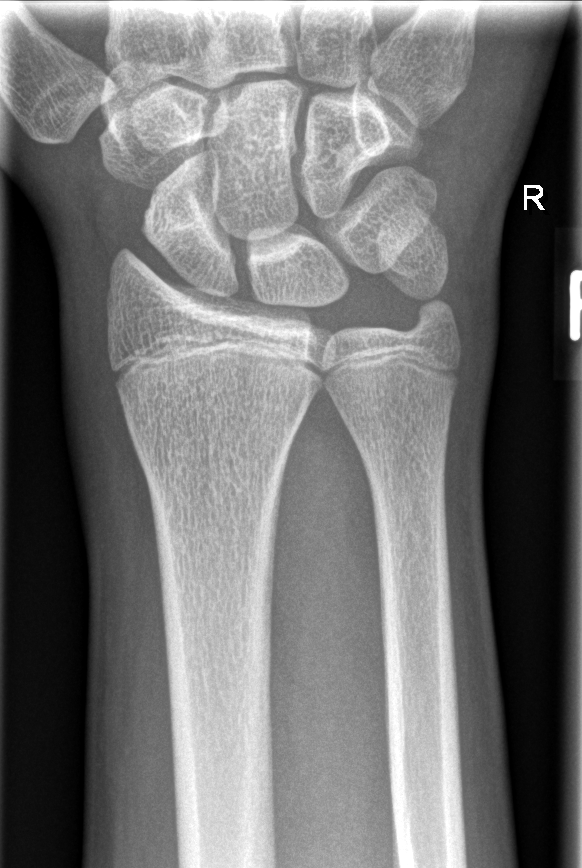

Rt wrist XR, PA/AP, initial study, 582 x 868 px:
No fracture labeled.